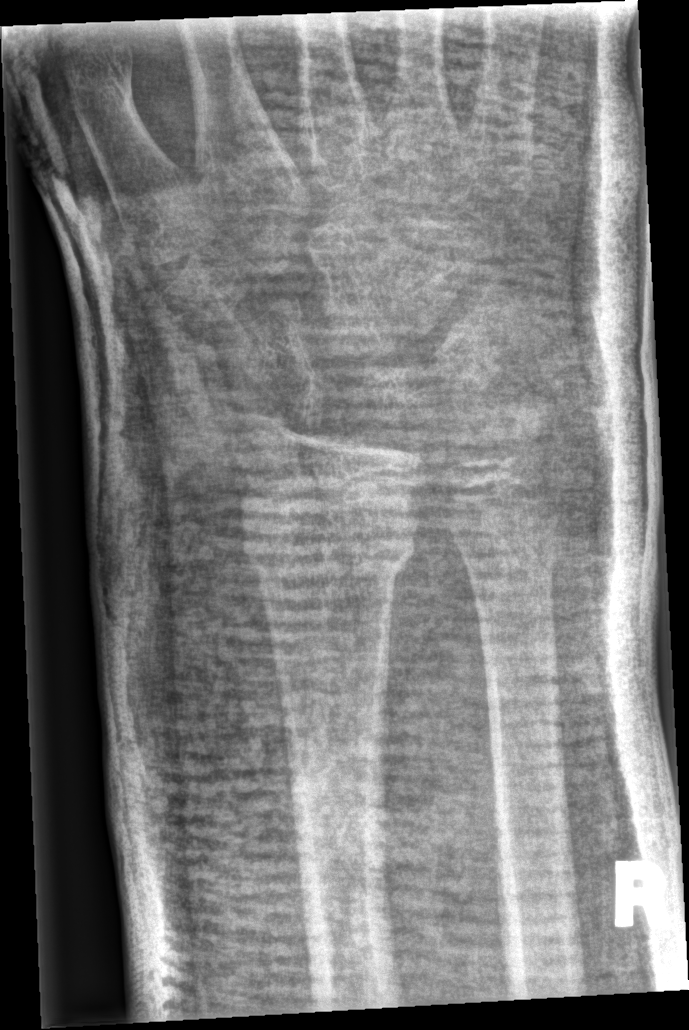 Frontal view · Rt wrist plain film · 10.3y M.
(bounding boxes in image-pixel xyxy)
AO classification = 23r-E/2.1; 23u-E/7
Fracture = 1 @ (238, 488, 420, 585)